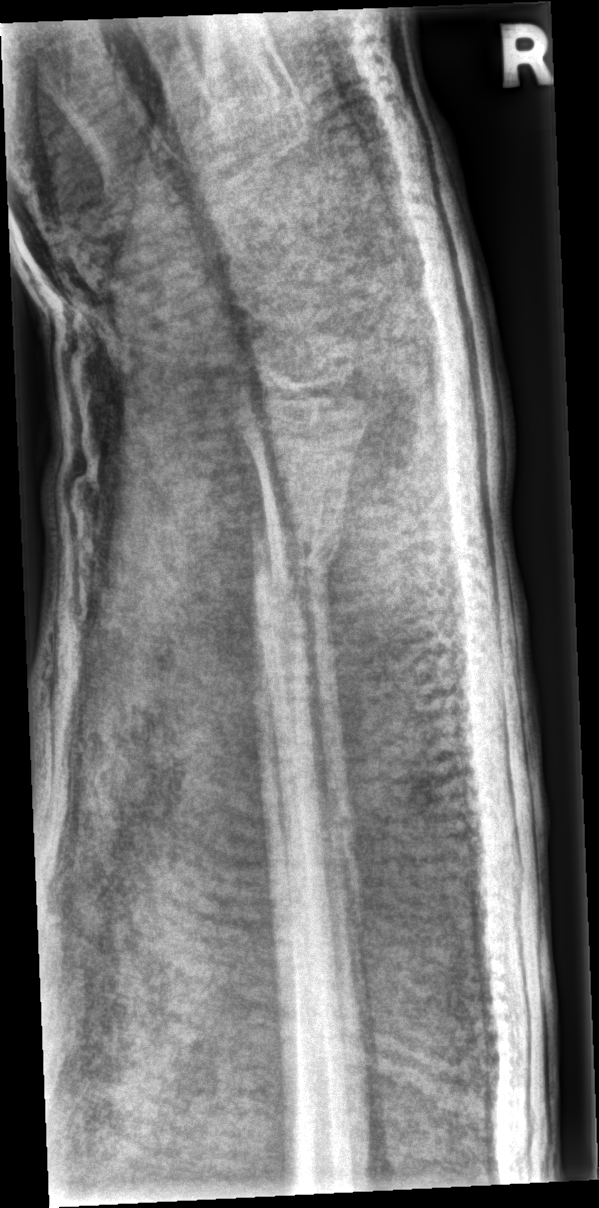
Right wrist plain film | lateral view | cast present —
FINDINGS: (boxes as x1,y1,x2,y2 (top-left / bottom-right, pixel units)) Fx — (left=244, top=499, right=347, bottom=596).